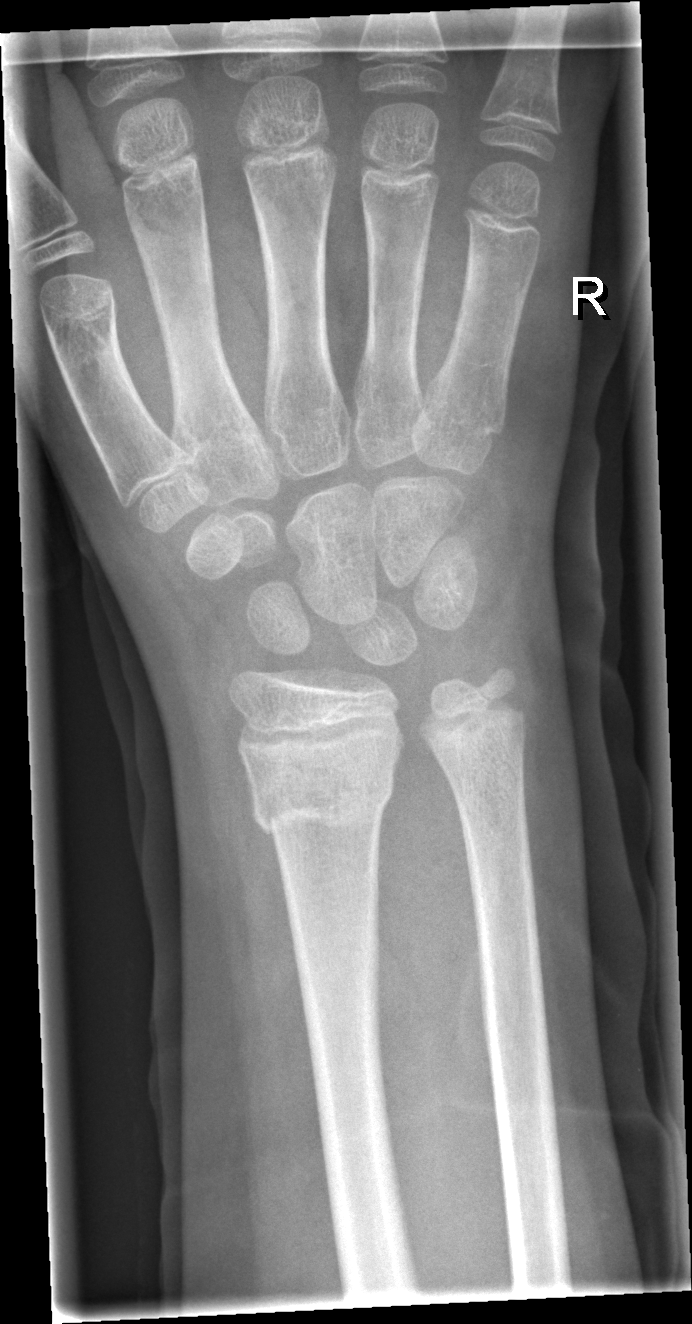
Posteroanterior; right wrist X-ray:
Findings: Fracture classified AO/OTA 23r-M/3.1. Bone fracture — 236,766,396,846.